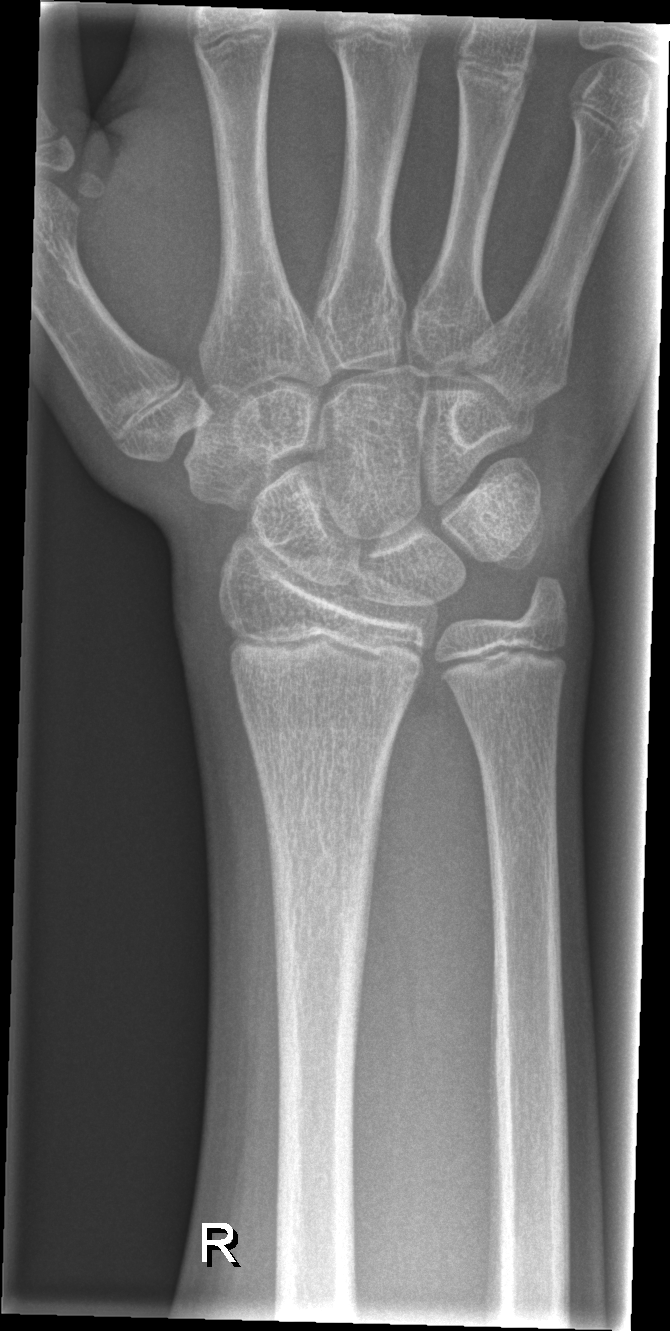

PA/AP, R plain radiograph of the wrist, 15.6y M, Siemens, image 96.5 mm wide, 670 x 1331 px
No fracture labeled.